Rt pediatric wrist radiograph · lateral projection · 15.3-year-old male
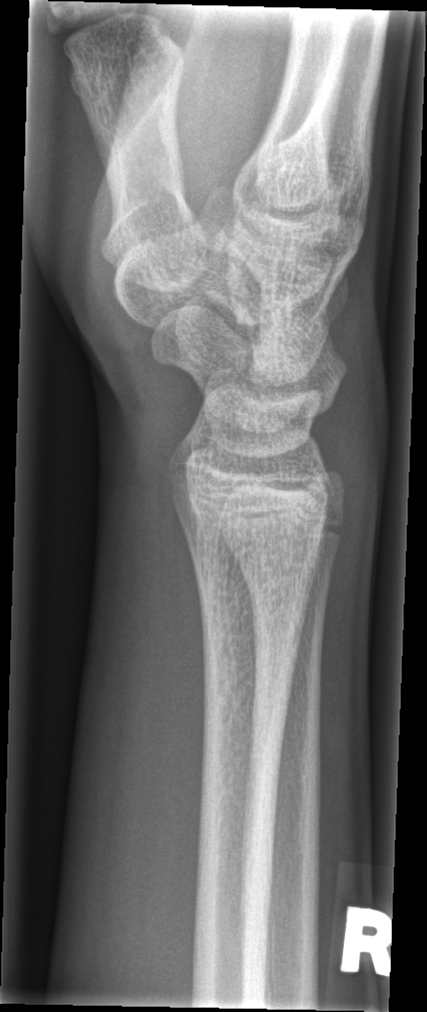
  fracture: none labeled